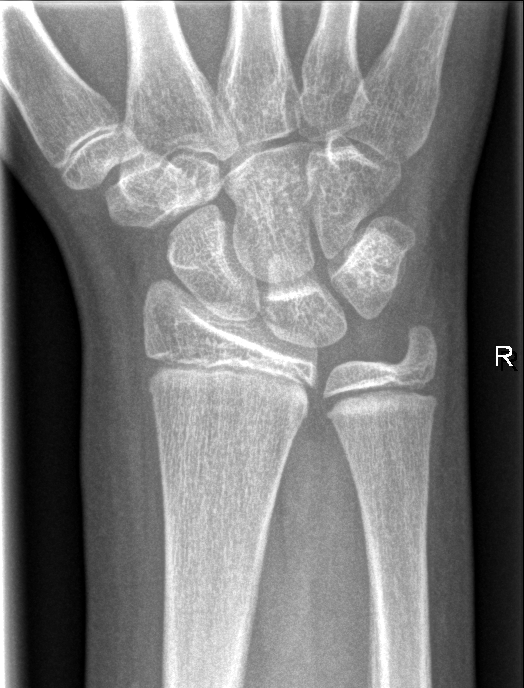

Rt wrist plain film, PA/AP projection, female, 11 yo, acquired on Siemens.
No fracture labeled.